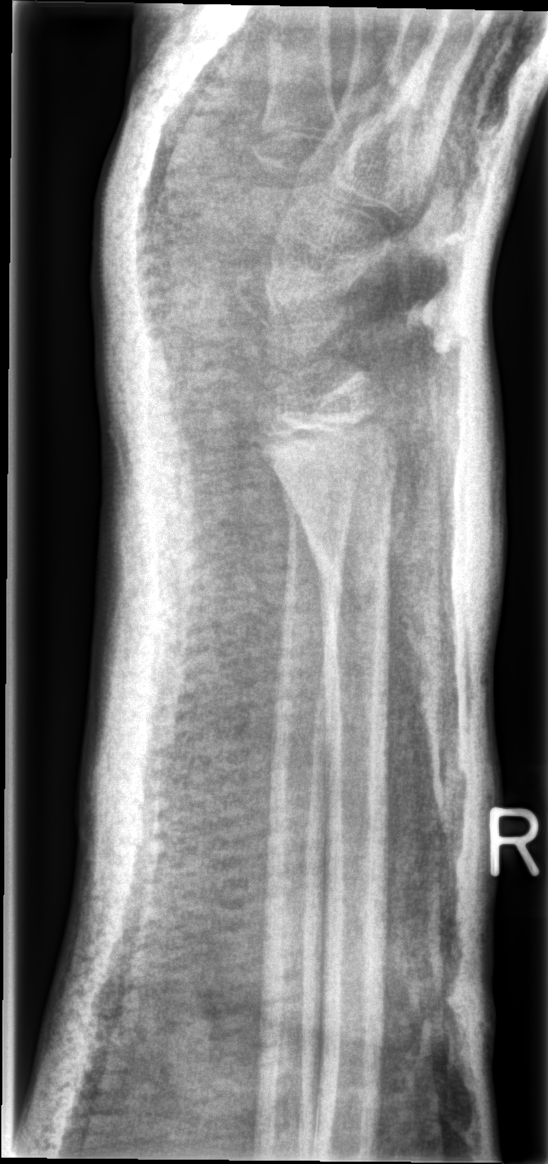

Lateral projection, R pediatric wrist radiograph, 12y M, 548 x 1164 px.
Coordinates are [x1, y1, x2, y2] in image pixels.
Bone fracture: 308,534,400,618.
Fracture classified AO/OTA 23-M/2.1.